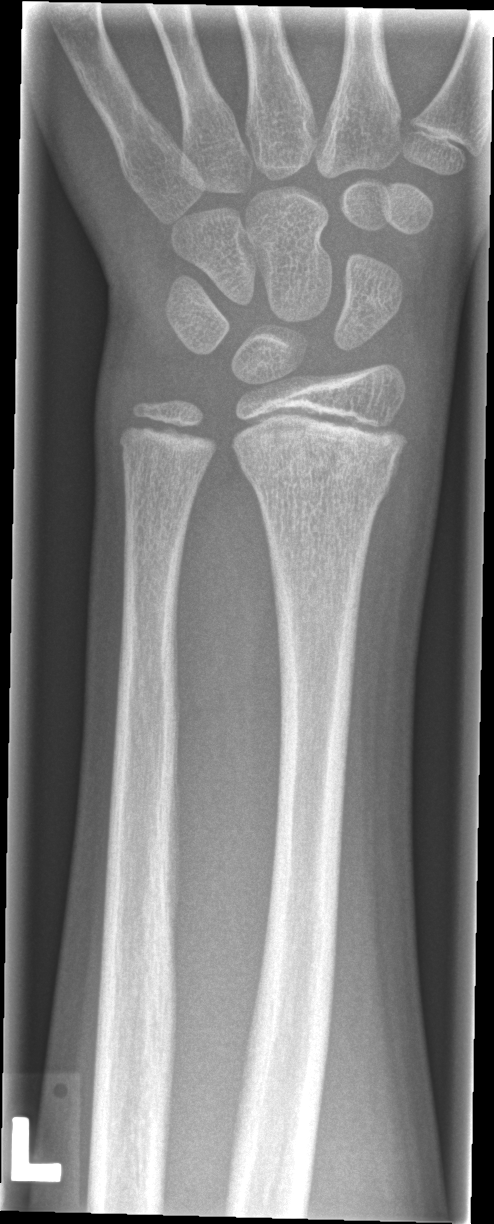

Lt wrist plain film | frontal | pediatric patient (boy, age 13.2).
Fx identified at bbox(236, 438, 399, 506).
Fracture classified AO/OTA 23r-M/2.1.